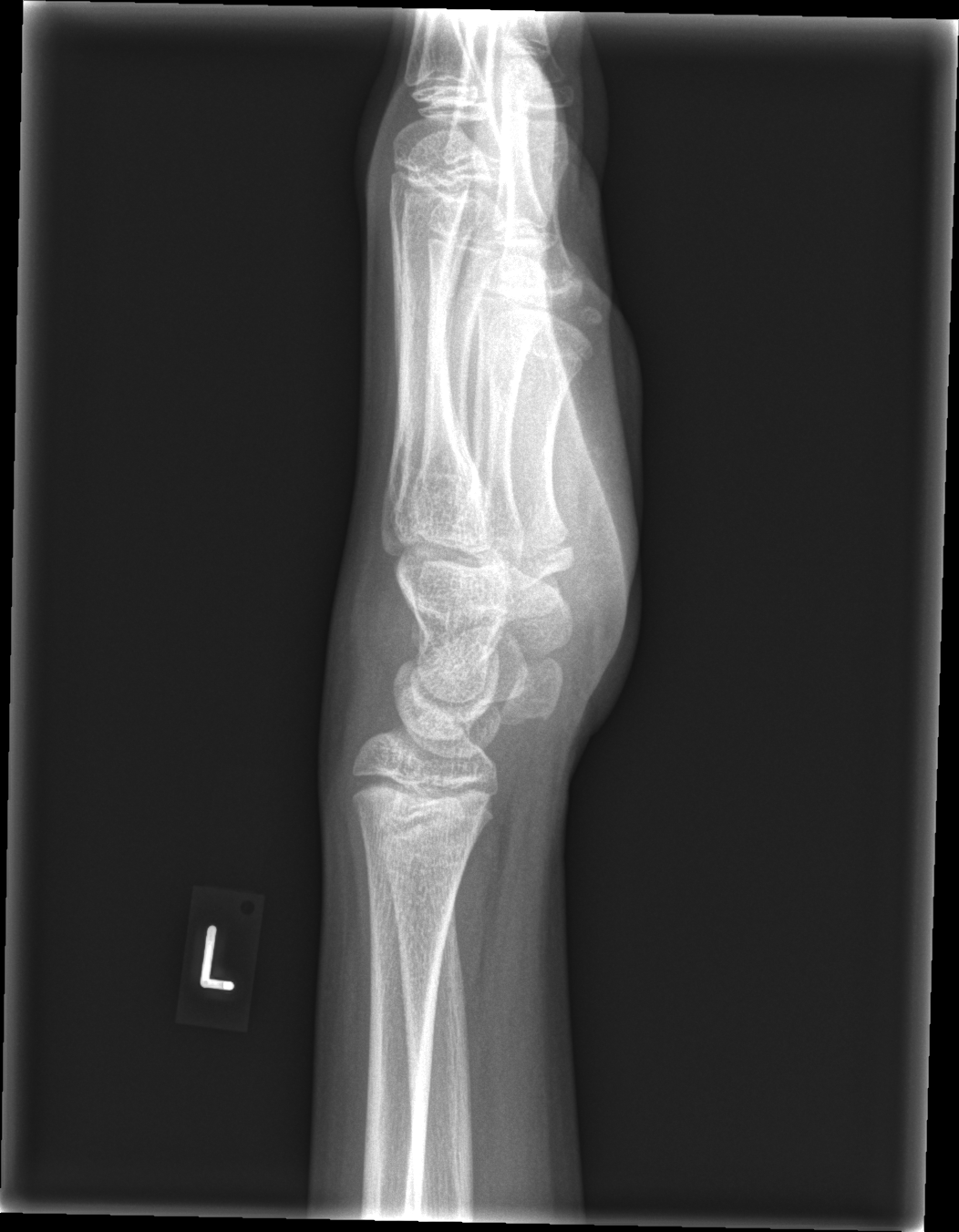
Lat, left wrist radiograph, index exam —
fracture: none labeled
soft-tissue finding: 1 @ (left=315, top=574, right=416, bottom=760)